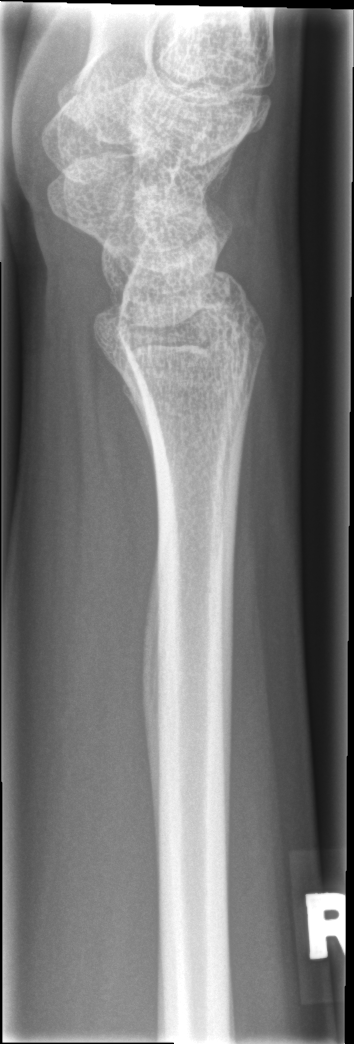 Lateral projection, right wrist XR, 354 x 1044 px:
Fx = none labeled